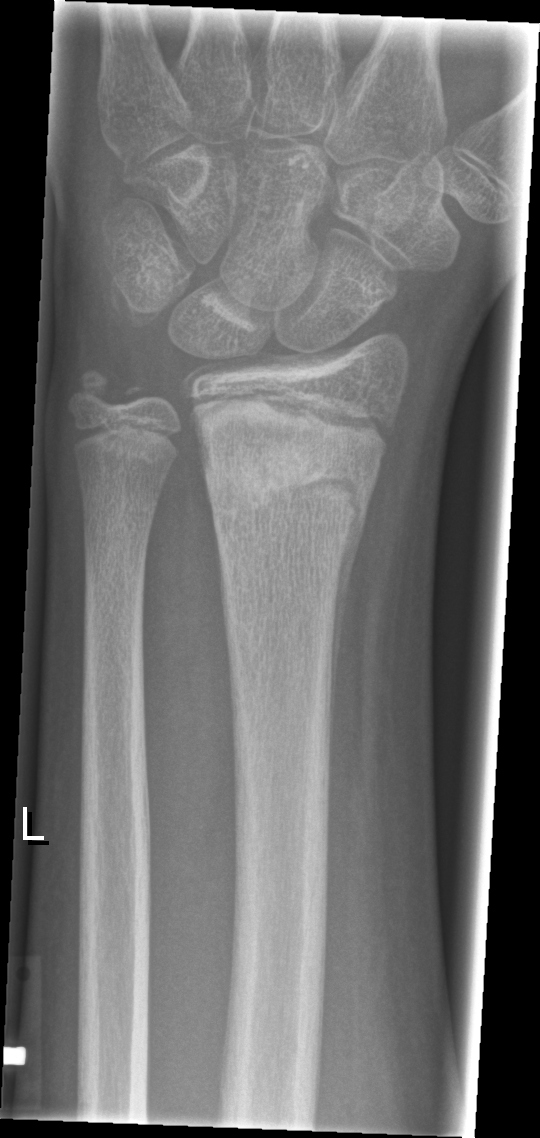
AP, Lt plain radiograph of the wrist, age 14.1 y, boy —
{"osteopenia": "present", "fracture": "198,437,381,537\n  62,360,148,423", "periostealreaction": "1 @ 328,490,372,771"}